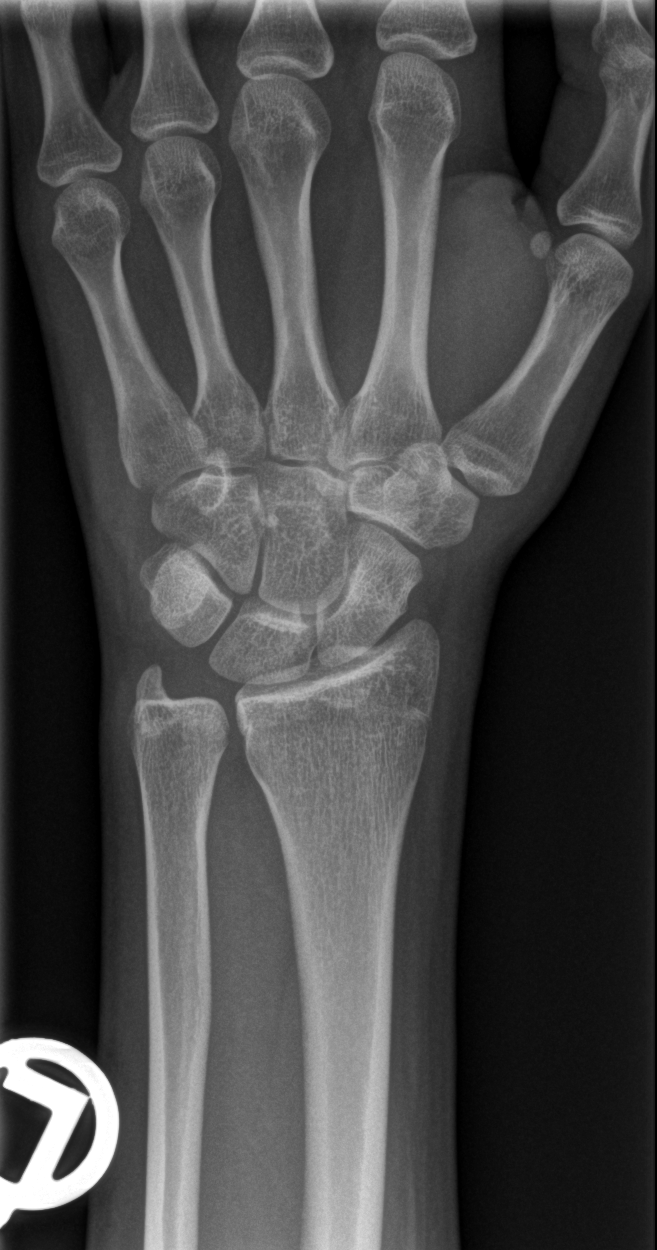
PA/AP | L wrist radiograph | 16.4y F.
Fx: none.